Right pediatric wrist radiograph | lateral | pediatric patient (girl, age 8.9) | follow-up | 422 x 1442 px: 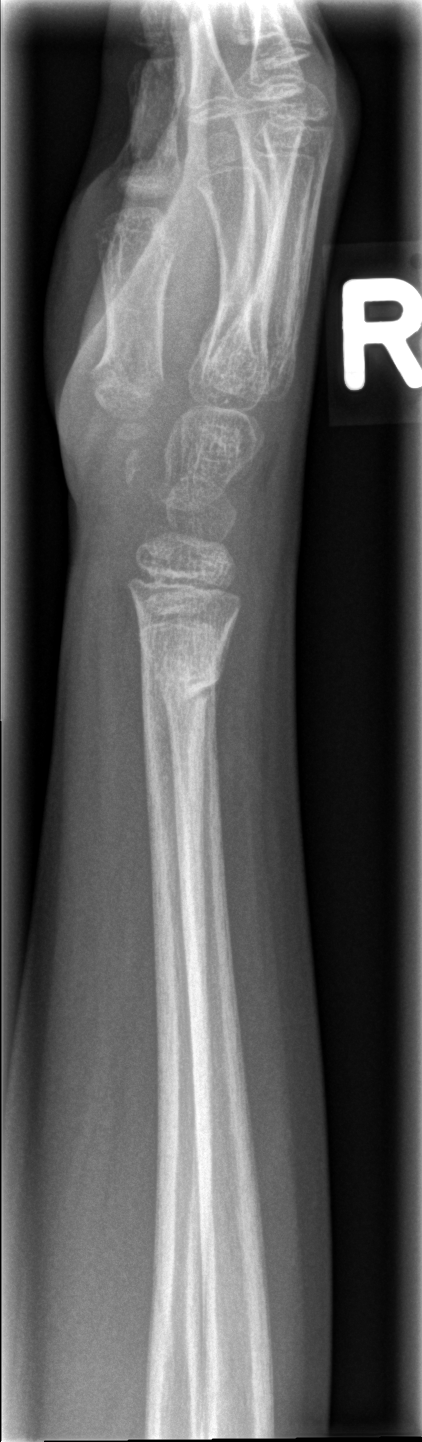

• Fracture: [139, 647, 223, 712].
• Decreased bone density (osteopenia).